Lat view; L wrist X-ray; follow-up study —

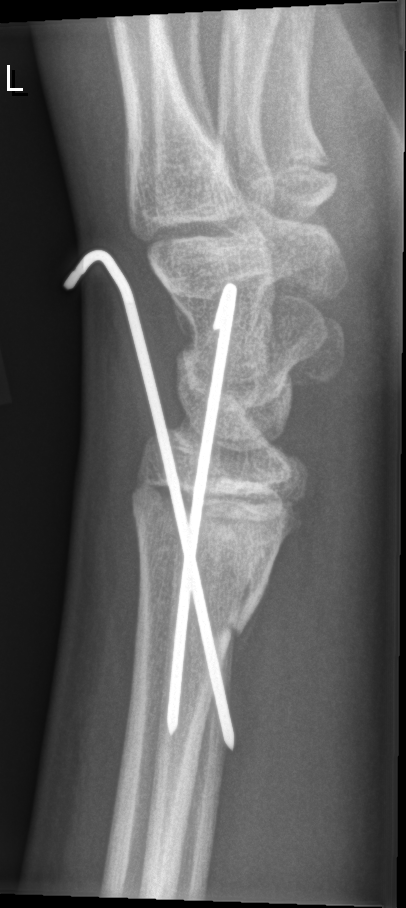
metallic hardware: [63, 245, 240, 750]
fracture: [132, 459, 313, 644]
AO classification: 23r-E/2.1; 23u-E/7
periosteal reaction: [230, 583, 266, 677]